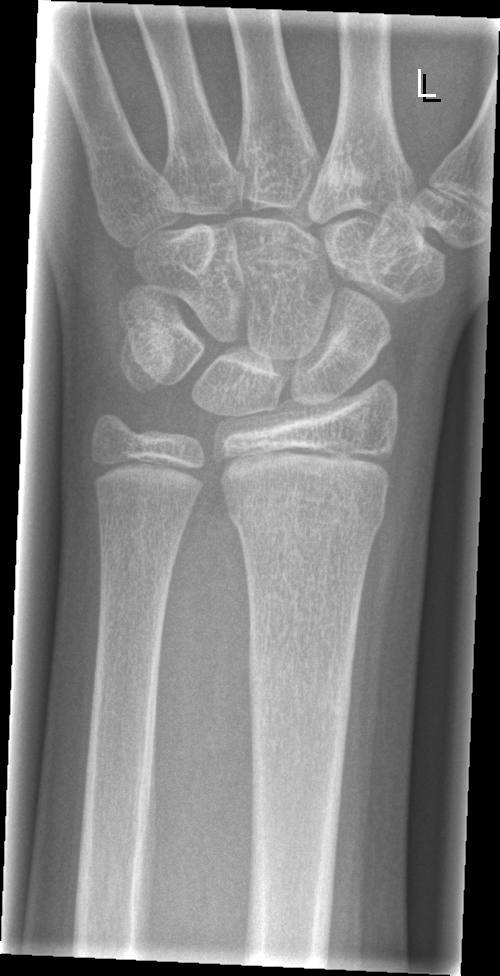 Lt plain radiograph of the wrist, AP projection, acquired on Siemens, image size 500x976
  ao: 23r-M/2.1
  fracture: (left=224, top=495, right=387, bottom=549)